Lt wrist radiograph | lat projection | index exam | acquired on Siemens.
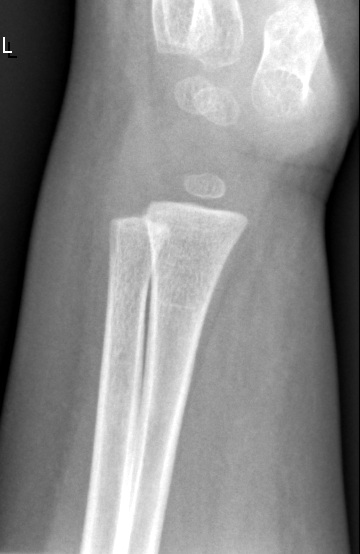 Q: Fracture present?
A: No Fx annotated